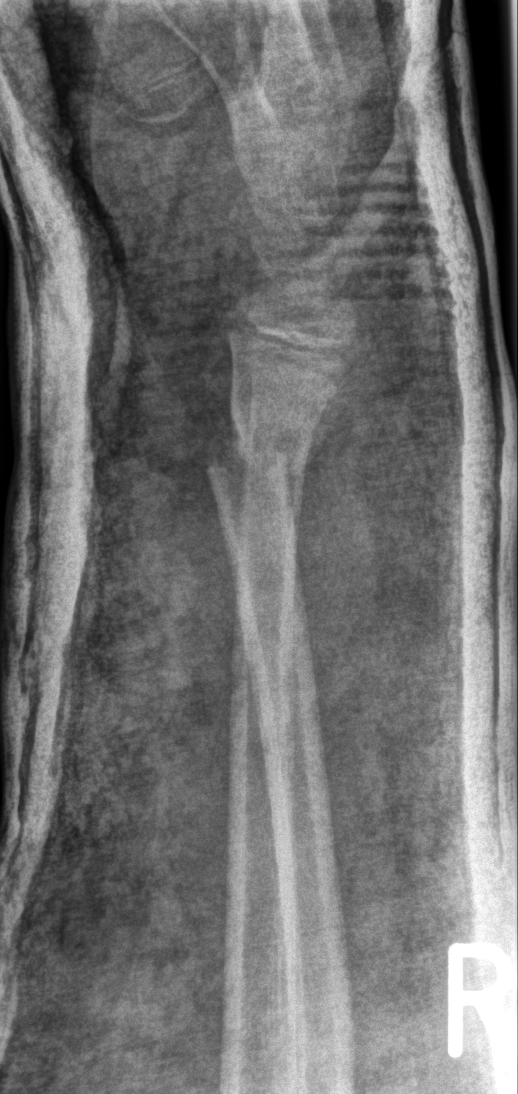 R wrist plain film; lat; follow-up; in cast; acquired on Siemens; 74.6 mm image width
Bounding boxes in image-pixel xyxy.
Fx identified at [200, 396, 329, 502].